PA/AP; R wrist XR; 8.6-year-old male; 525 by 926 pixels:

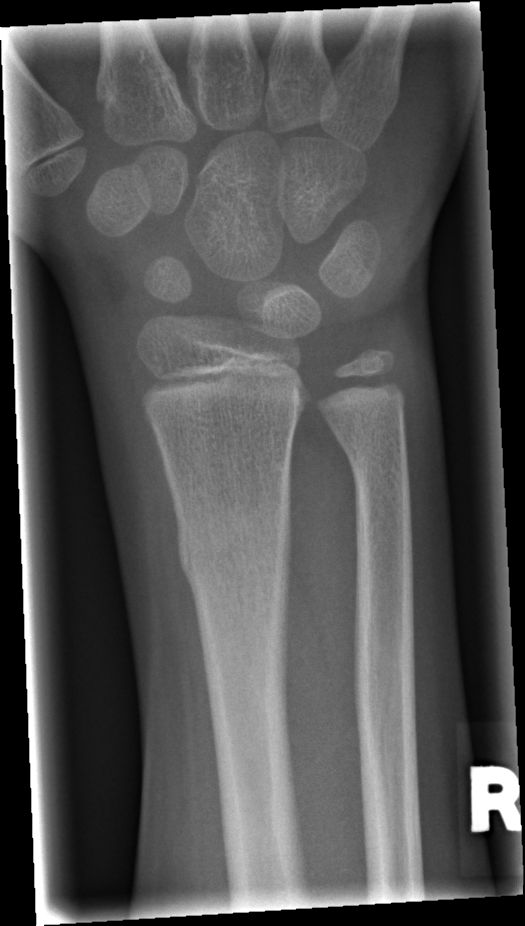 (pixel coordinates, top-left origin, xyxy)
Bone fracture = 2 @ 174 503 294 603; 340 438 414 500
AO/OTA = 23-M/2.1